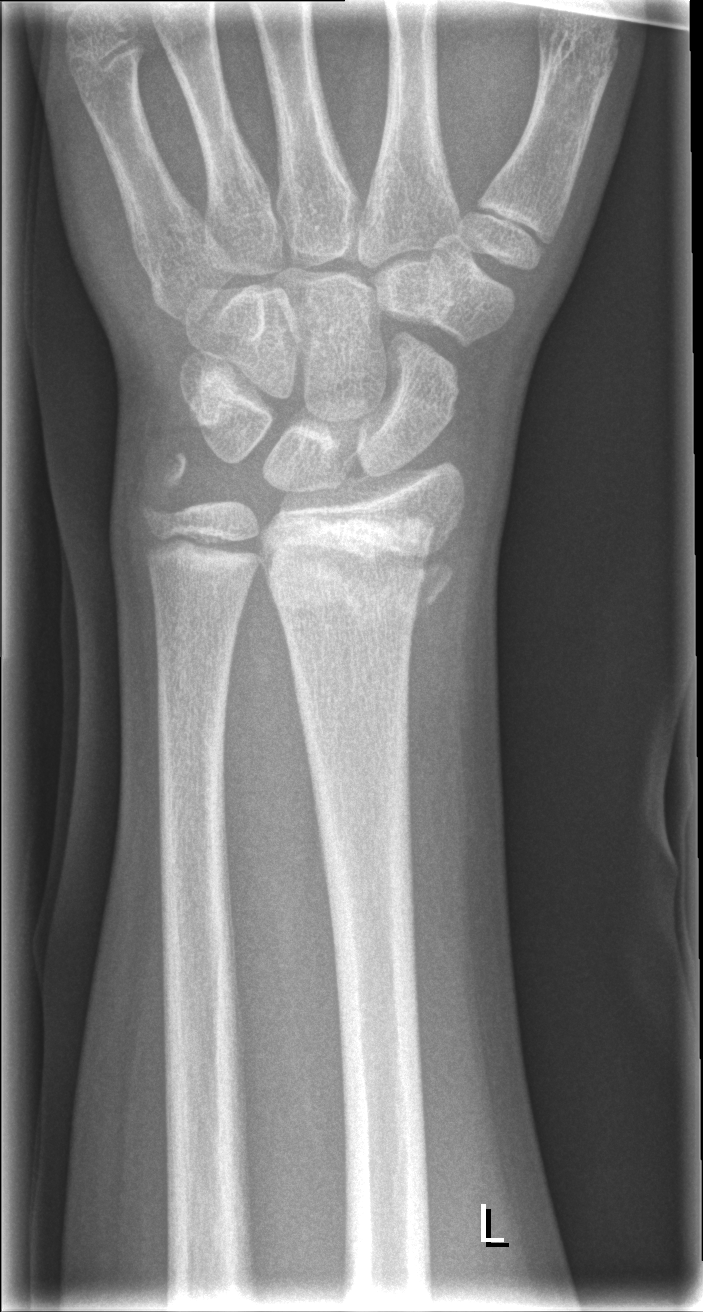
Left wrist radiograph · frontal · male, 11.8 yo:
Boxes as x1,y1,x2,y2 (top-left / bottom-right, pixel units). AO code 23r-E/2.1; 23u-E/7. Two fractures at 259,512,462,619
  135,445,199,532.